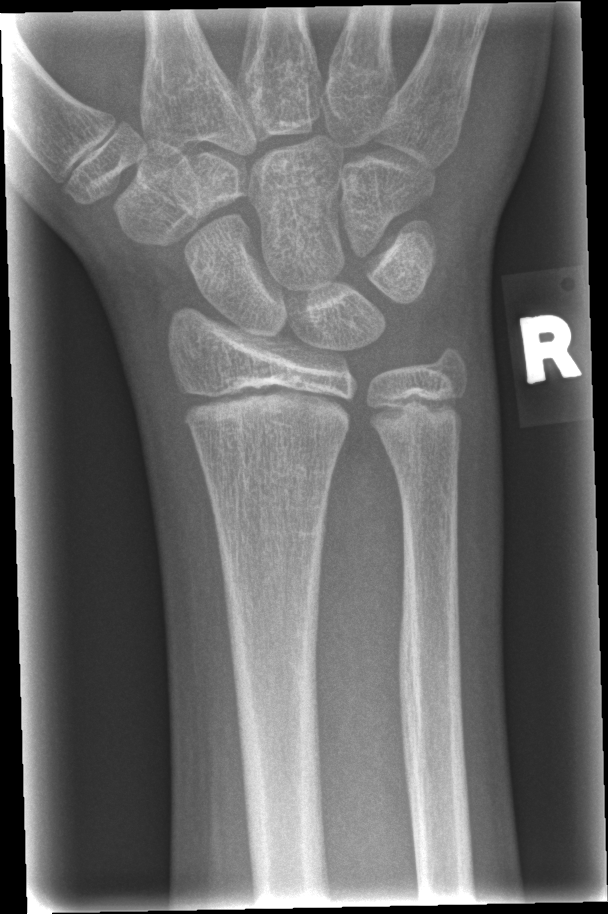

Frontal projection, right pediatric wrist radiograph, detector: Siemens —
No fracture annotation.